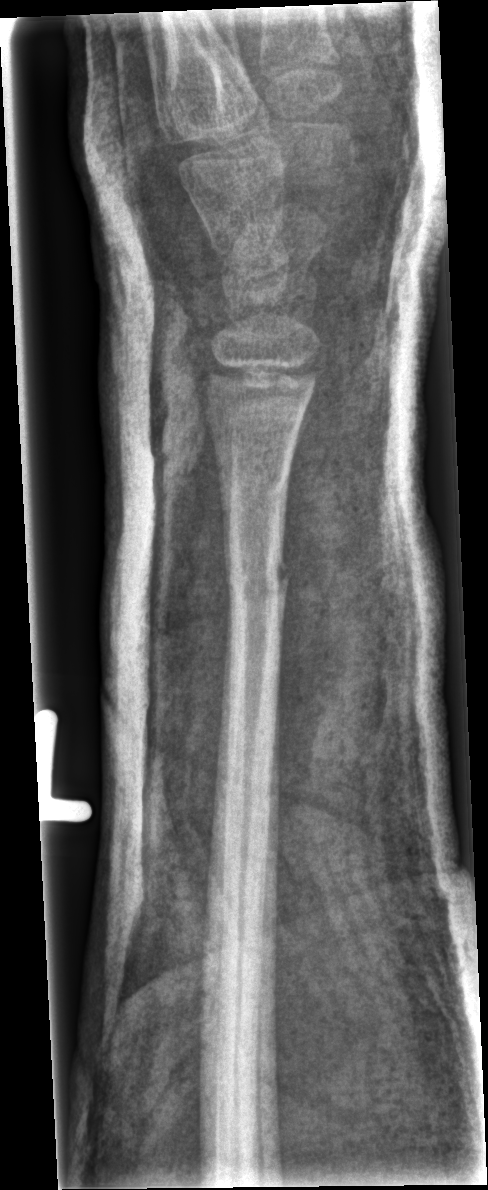 Left wrist radiograph | lateral view | 10y M:
(boxes as x1,y1,x2,y2 (top-left / bottom-right, pixel units))
fracture: bbox(222, 551, 292, 616)